PA/AP projection, L plain radiograph of the wrist, index exam, acquired on Siemens
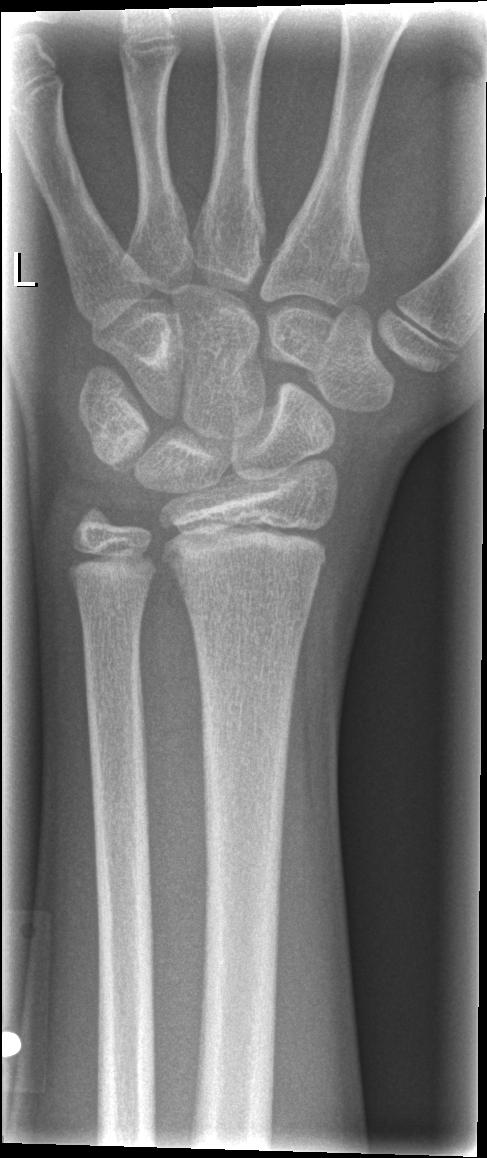

FINDINGS: No fracture bounding box.